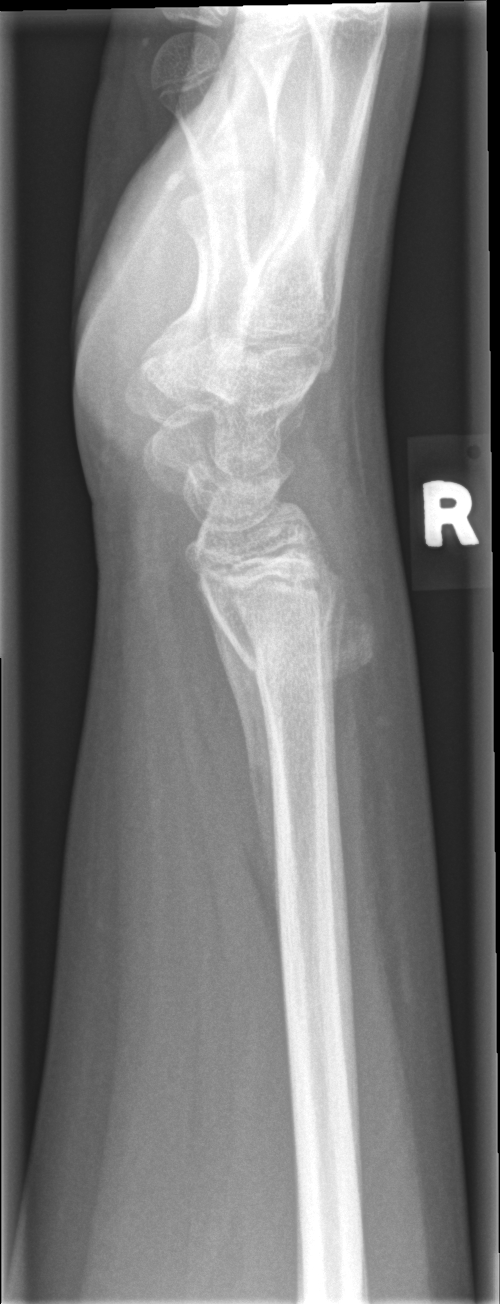
Lat view · right wrist XR · 10.8-year-old girl.
(pixel coordinates, top-left origin, xyxy)
bone fracture: [x1=225, y1=580, x2=347, y2=683]
osteopenia: present
periosteal reaction: [x1=197, y1=574, x2=281, y2=960], [x1=325, y1=589, x2=378, y2=723]
AO/OTA: 23r-M/3.1; 23u-M/2.1; 23u-E/7
bone variant: [x1=319, y1=586, x2=386, y2=698]